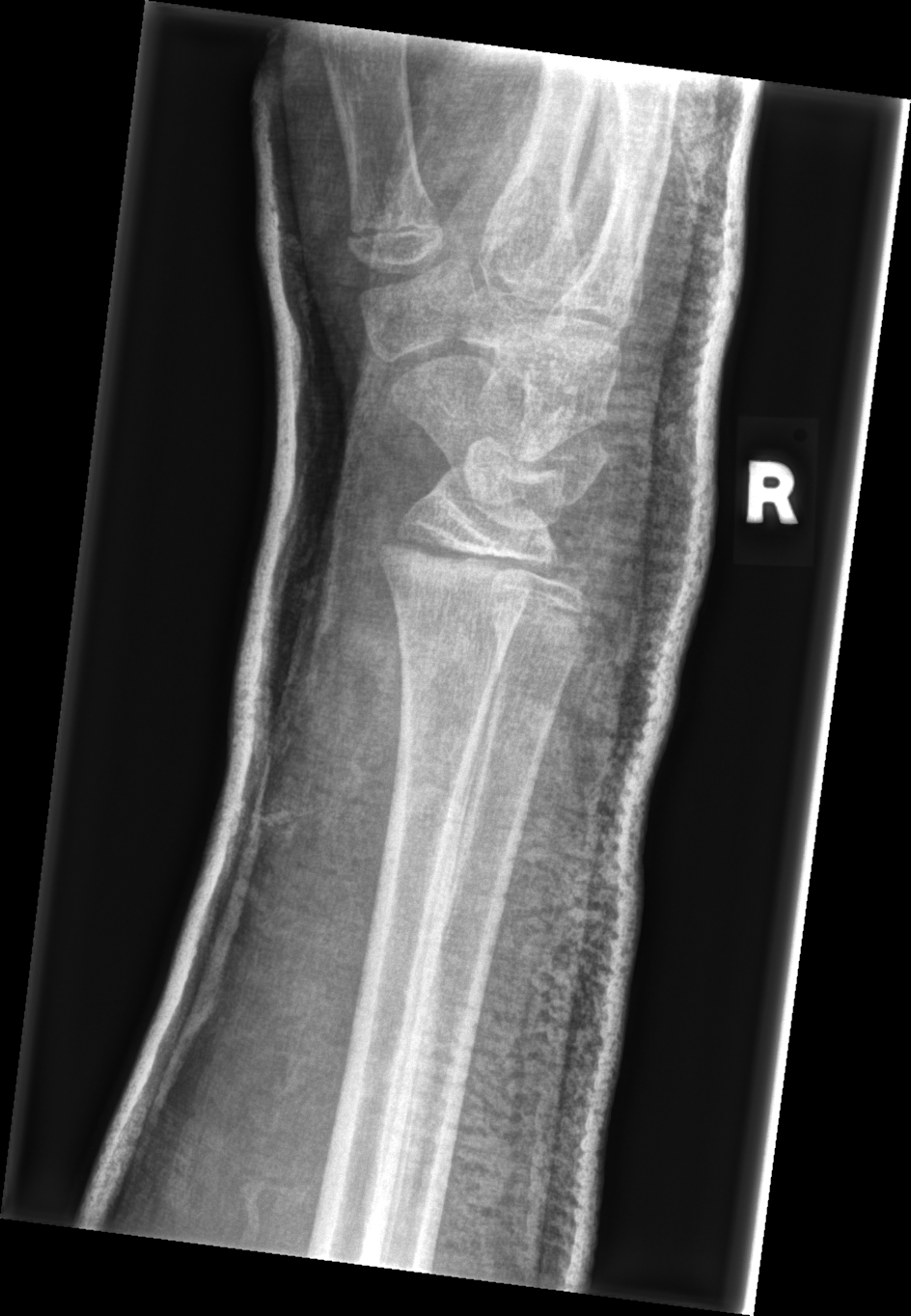 Obl projection · R plain radiograph of the wrist · girl, 12 yo · cast present.
FINDINGS — Fx: 365 519 558 612. AO/OTA classification: 23r-E/1; 23u-E/7.